Right wrist XR, lat, 12.8-year-old male, index exam, 95.3 mm image width:
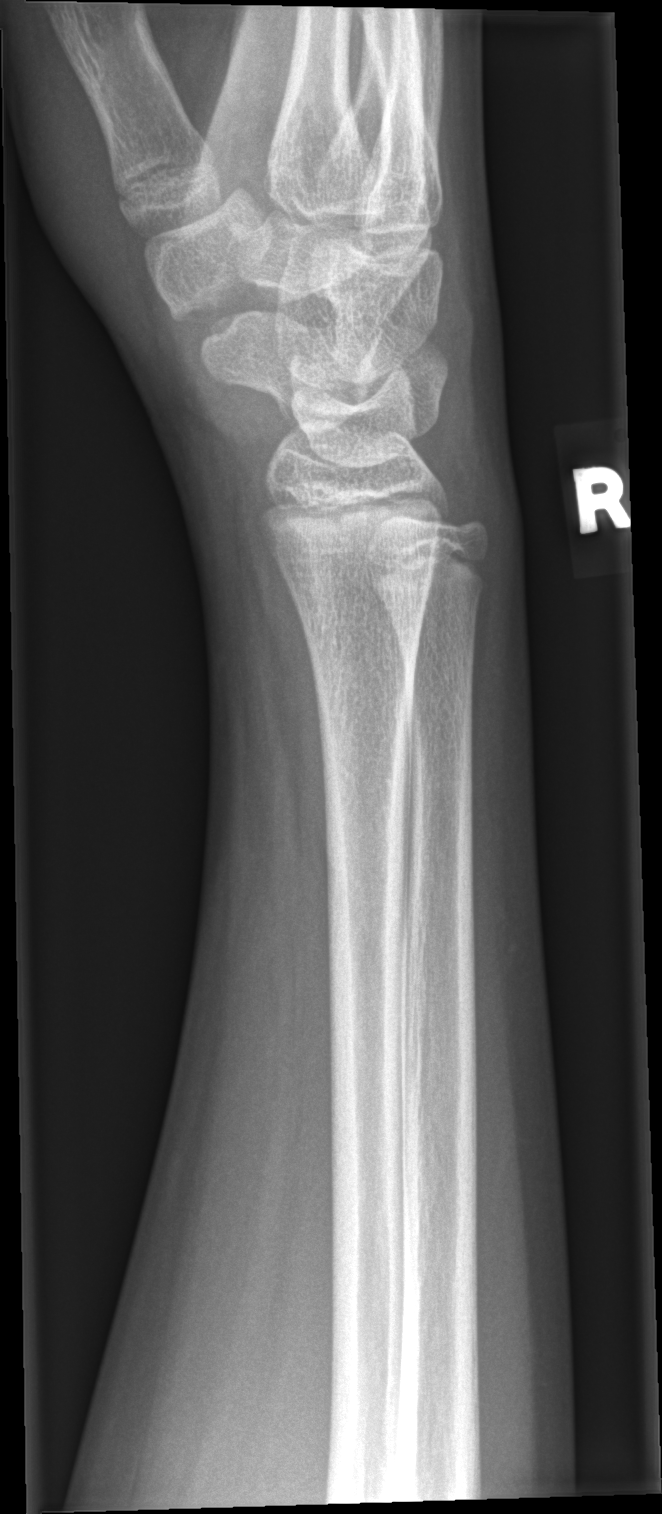 No fracture annotation.